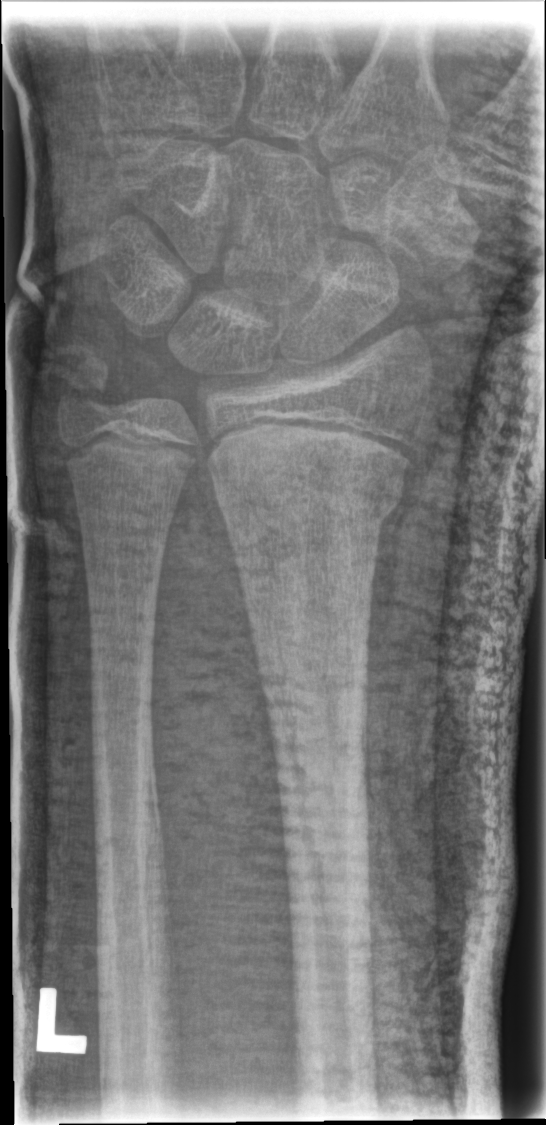
Frontal projection · Lt pediatric wrist radiograph · image 78.6 mm wide · 546x1125
(pixel coordinates, top-left origin, xyxy)
AO/OTA = 23r-M/3.1; 23u-E/7
bone fracture = 2 @ [x1=211, y1=467, x2=408, y2=549]; [x1=52, y1=346, x2=119, y2=423]